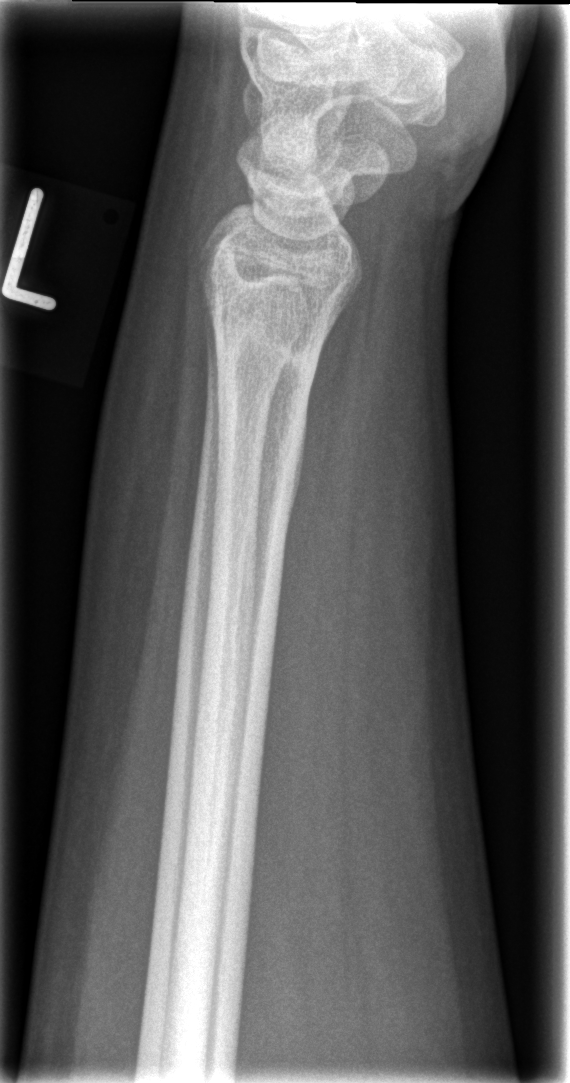 Lat view; left wrist radiograph; age 16.1 y, male:
(coordinates are [x1, y1, x2, y2] in image pixels)
AO classification = 23r-M/3.1; 23u-E/7
Fx = (left=206, top=311, right=323, bottom=389)